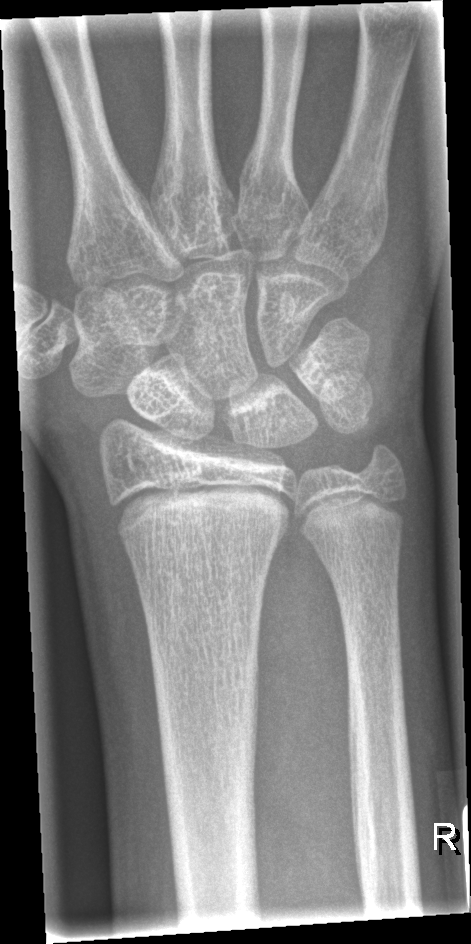 Frontal view · R wrist radiograph · girl, 11.8 yo · 471 x 944 px
Fracture: none labeled.